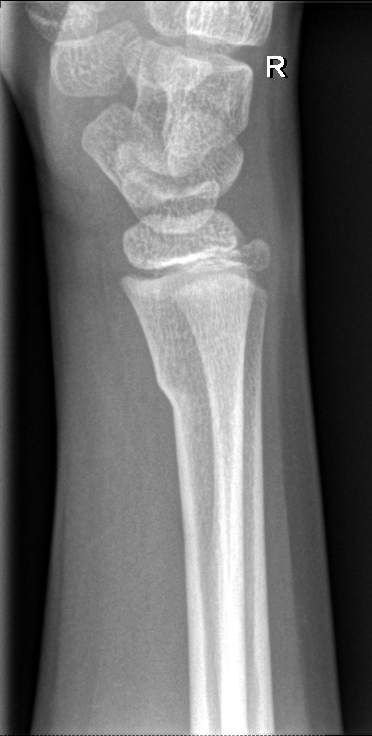
Lat · right wrist XR · age 10.5 y, girl:
Fracture: 149 353 249 414.